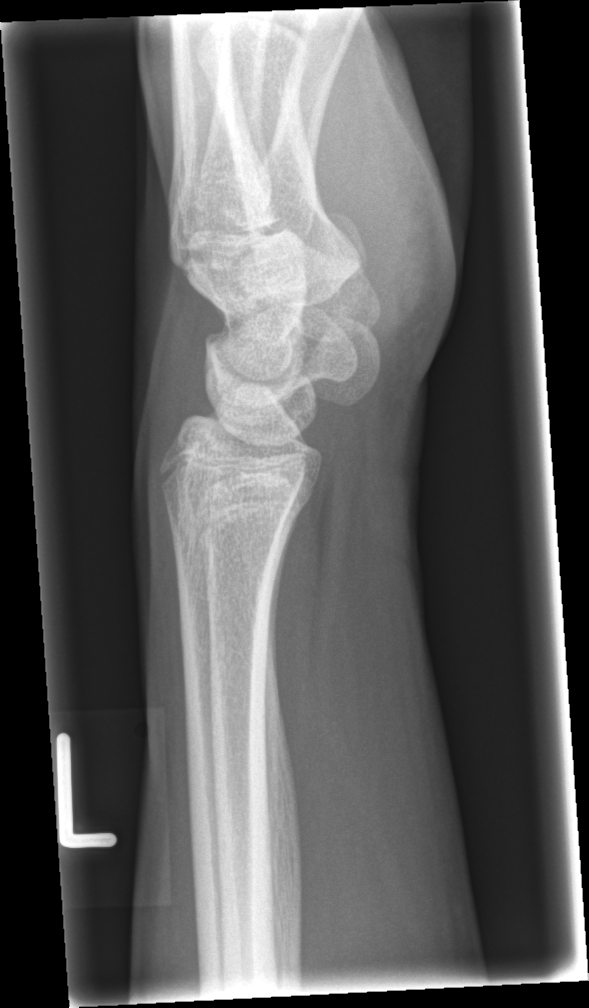
Left wrist X-ray | lateral projection | 84.8 mm image width.
No Fx annotated.